Rt wrist X-ray · lateral · girl, 14.9 yo · in cast 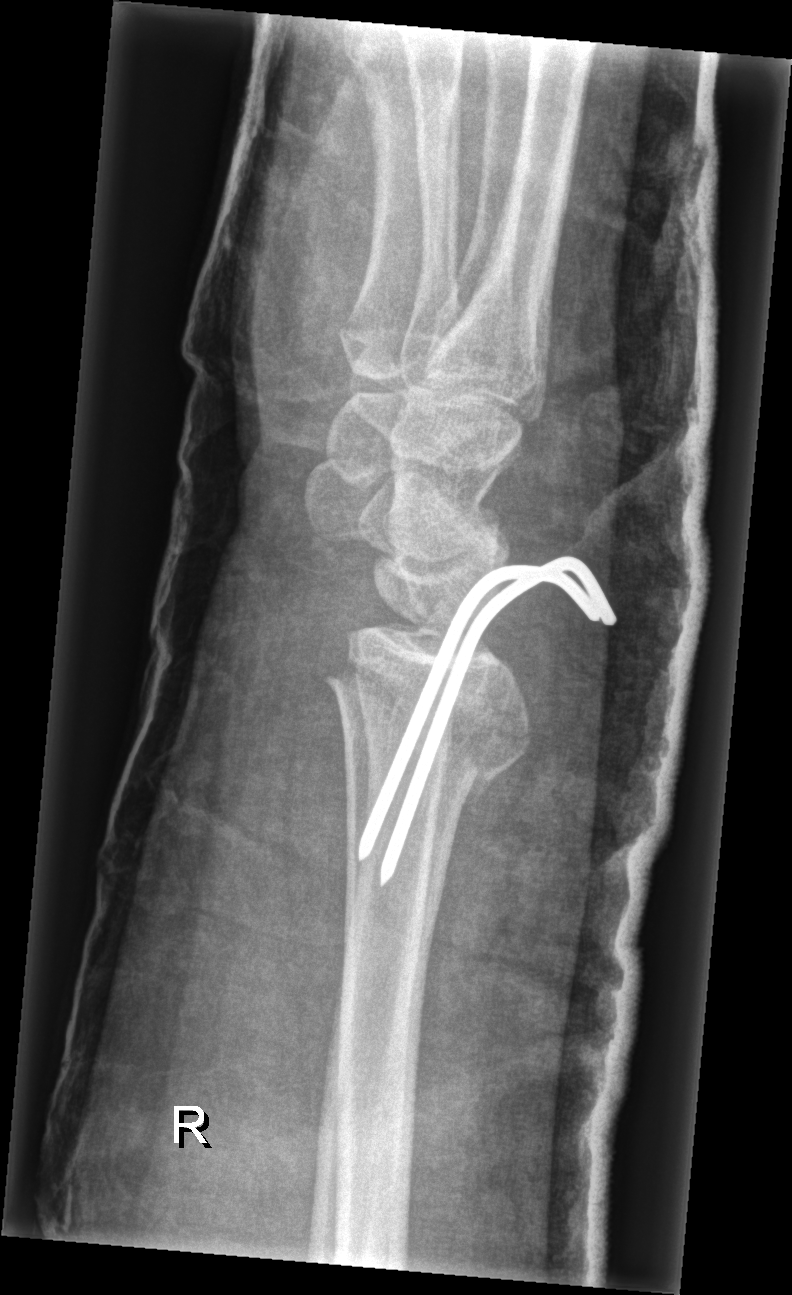

Pixel coordinates, top-left origin, xyxy.
Fracture: <320,650>-<517,819>.
Hardware: <355,554>-<615,889>.